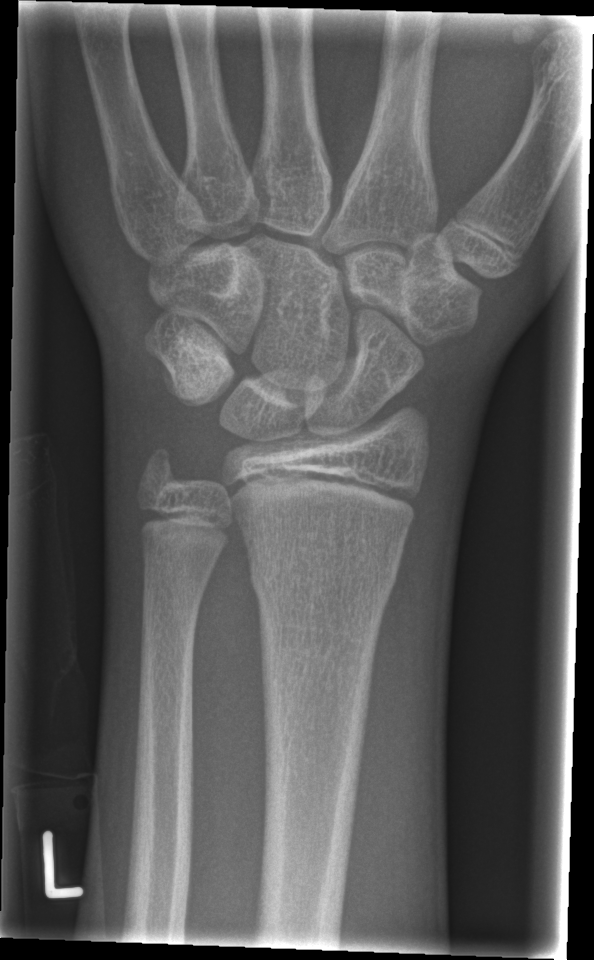

Left plain radiograph of the wrist, PA, pediatric patient (boy, age 15.6), 594x960 —
• Bounding boxes in image-pixel xyxy.
• Fracture identified at [x1=248, y1=551, x2=401, y2=608]; [x1=132, y1=439, x2=195, y2=498].